Left wrist XR · PA · 12.4y M · subsequent exam: 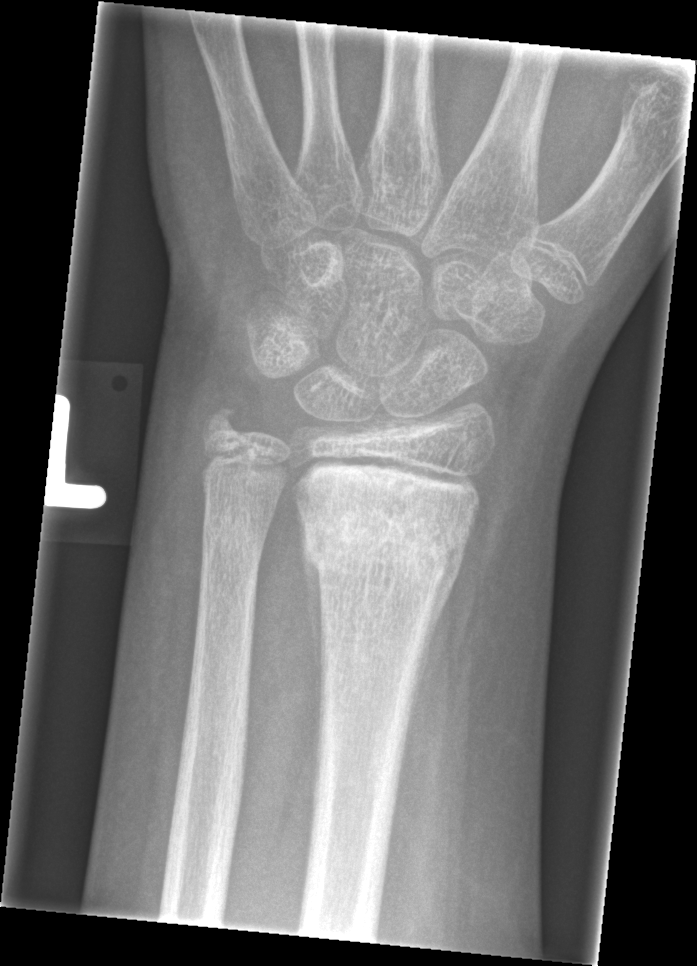 - Coordinates are [x1, y1, x2, y2] in image pixels.
- Periosteal new bone identified at (left=400, top=526, right=467, bottom=779); (left=299, top=511, right=326, bottom=768).
- AO code 23r-M/3.1; 23u-M/2.1; 23u-E/7.
- Three fractures at (left=297, top=489, right=469, bottom=595), (left=196, top=497, right=273, bottom=577), (left=195, top=399, right=252, bottom=451).